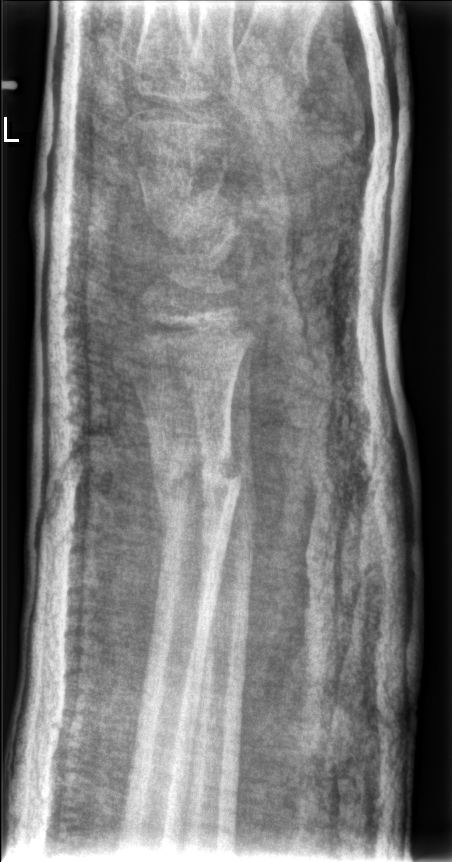
L pediatric wrist radiograph · lateral · image width 65.1 mm · image size 452x862 —
Fracture classified AO/OTA 23r-M/3.1; 23u-M/2.1.
Fracture — [x1=144, y1=437, x2=246, y2=545].